Right wrist XR · lateral projection · subsequent exam · acquired on Siemens:

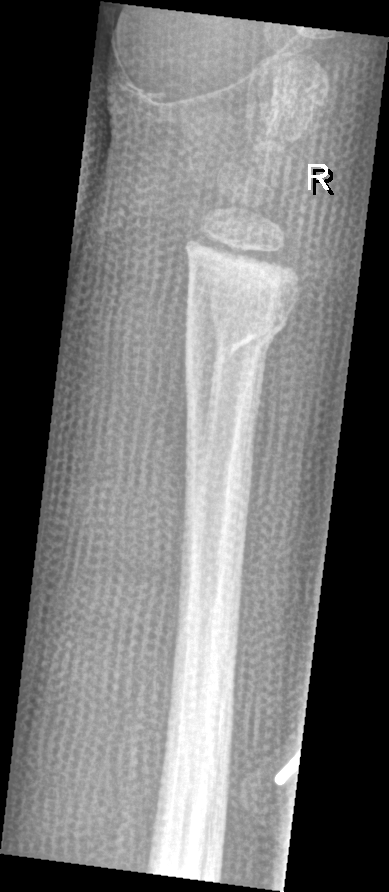
FINDINGS — Fracture classified AO/OTA 23r-M/2.1. One fracture at <183,306>-<293,369>.